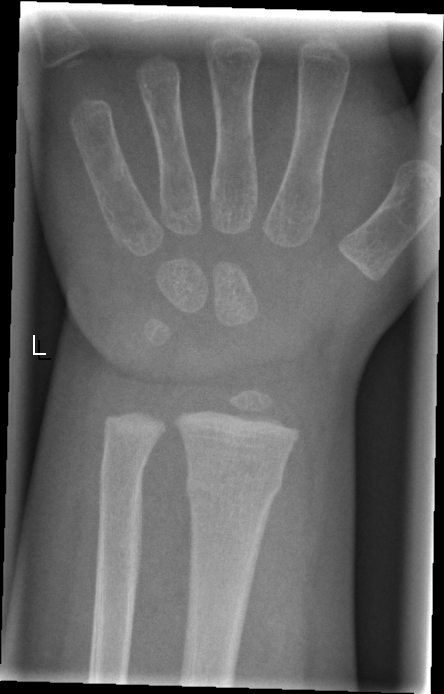

Posteroanterior, Lt plain radiograph of the wrist, 1.8-year-old male.
(boxes as x1,y1,x2,y2 (top-left / bottom-right, pixel units))
bone fracture: 2 @ 183 463 285 504 | 95 452 150 486
AO/OTA: 23-M/2.1